Frontal view · right wrist plain radiograph of the wrist · male, 12.9 yo · subsequent exam · imaged through cast · Siemens

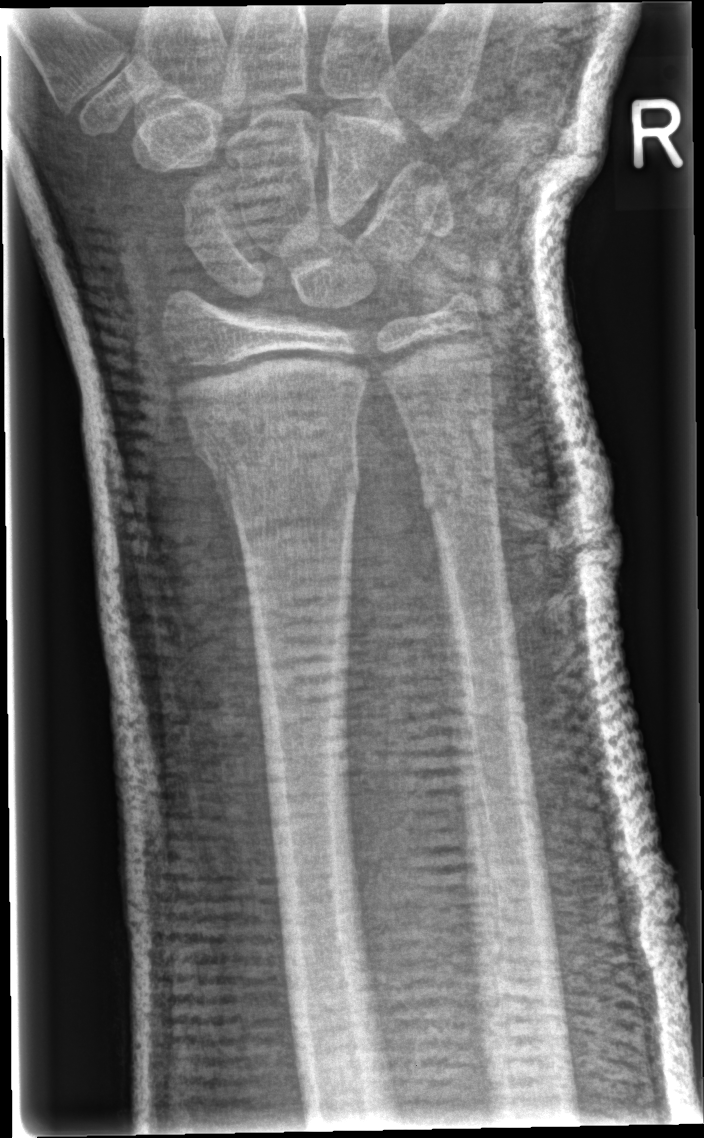

Coordinates are [x1, y1, x2, y2] in image pixels. Fx: bbox(184, 405, 367, 530); bbox(414, 450, 503, 528).